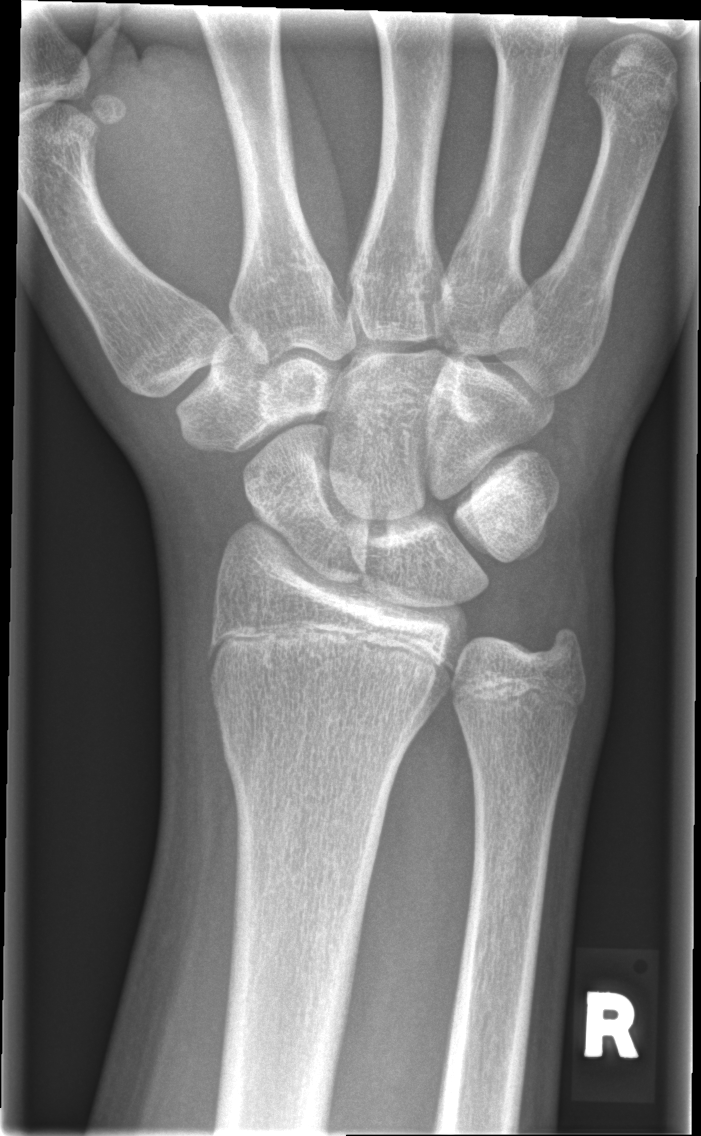
Rt pediatric wrist radiograph · AP · age 17.2 y, male —
Fx: none labeled